R plain radiograph of the wrist; posteroanterior.
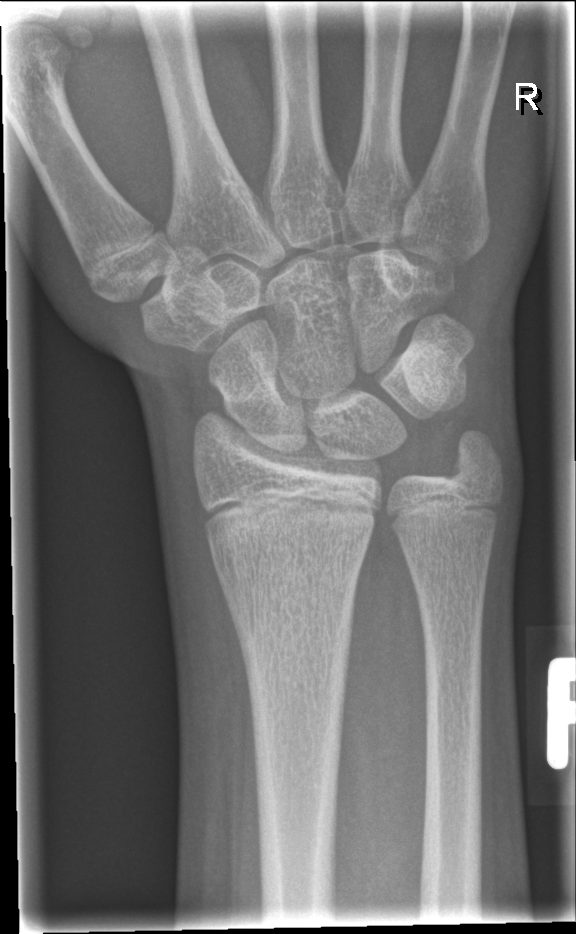
* Bone fracture: (229, 584, 359, 707).